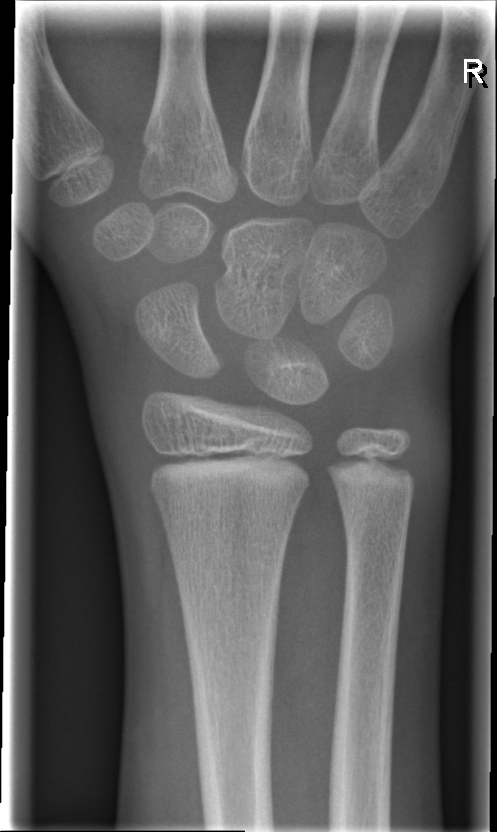 PA/AP projection; R wrist XR; boy, 8.7 yo
FINDINGS: No Fx annotated.